PA/AP | left pediatric wrist radiograph | pediatric patient (girl, age 11) | image size 489x1200:

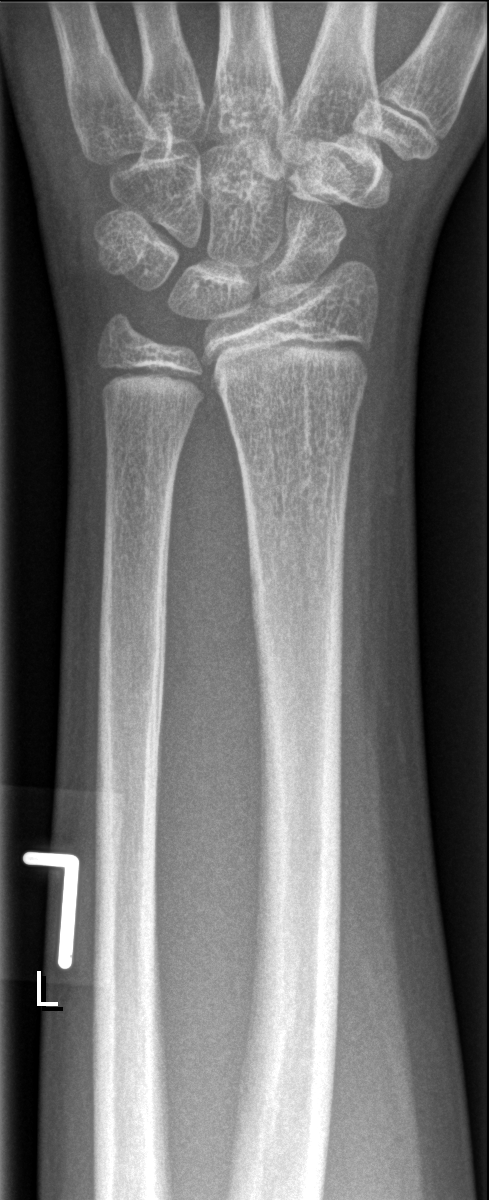
Coordinates are [x1, y1, x2, y2] in image pixels.
Fx identified at 213,350,369,436.
AO/OTA classification: 23r-E/2.1.